Right wrist plain film; lateral; follow-up; 525x1068 —
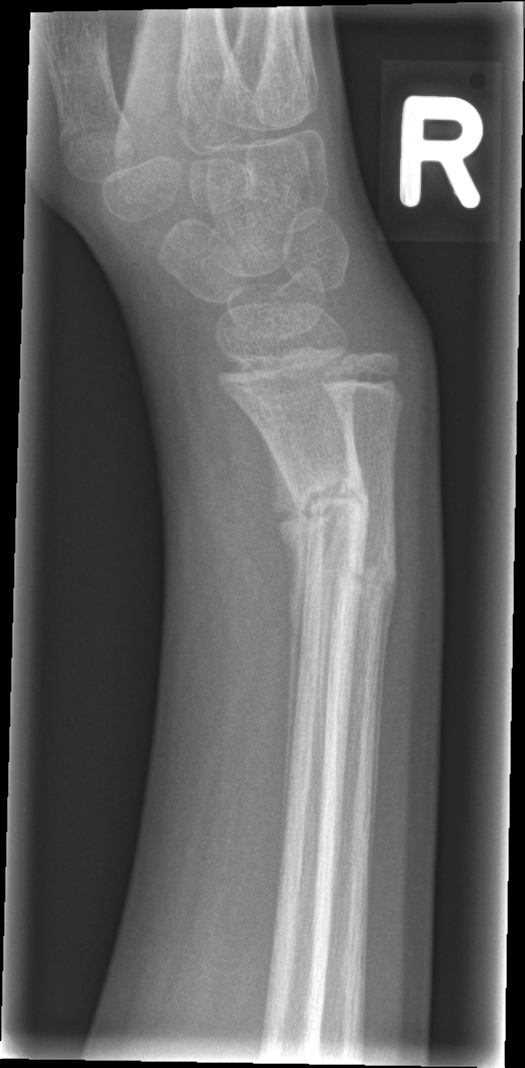 - Pixel coordinates, top-left origin, xyxy.
- Bone fracture: 285 465 373 553 | 328 550 402 618.
- Fracture classified AO/OTA 23-M/3.1.
- Periosteal reaction identified at 256 421 310 863; 367 576 396 906.
- Decreased bone density (osteopenia).